Right wrist pediatric wrist radiograph; lateral
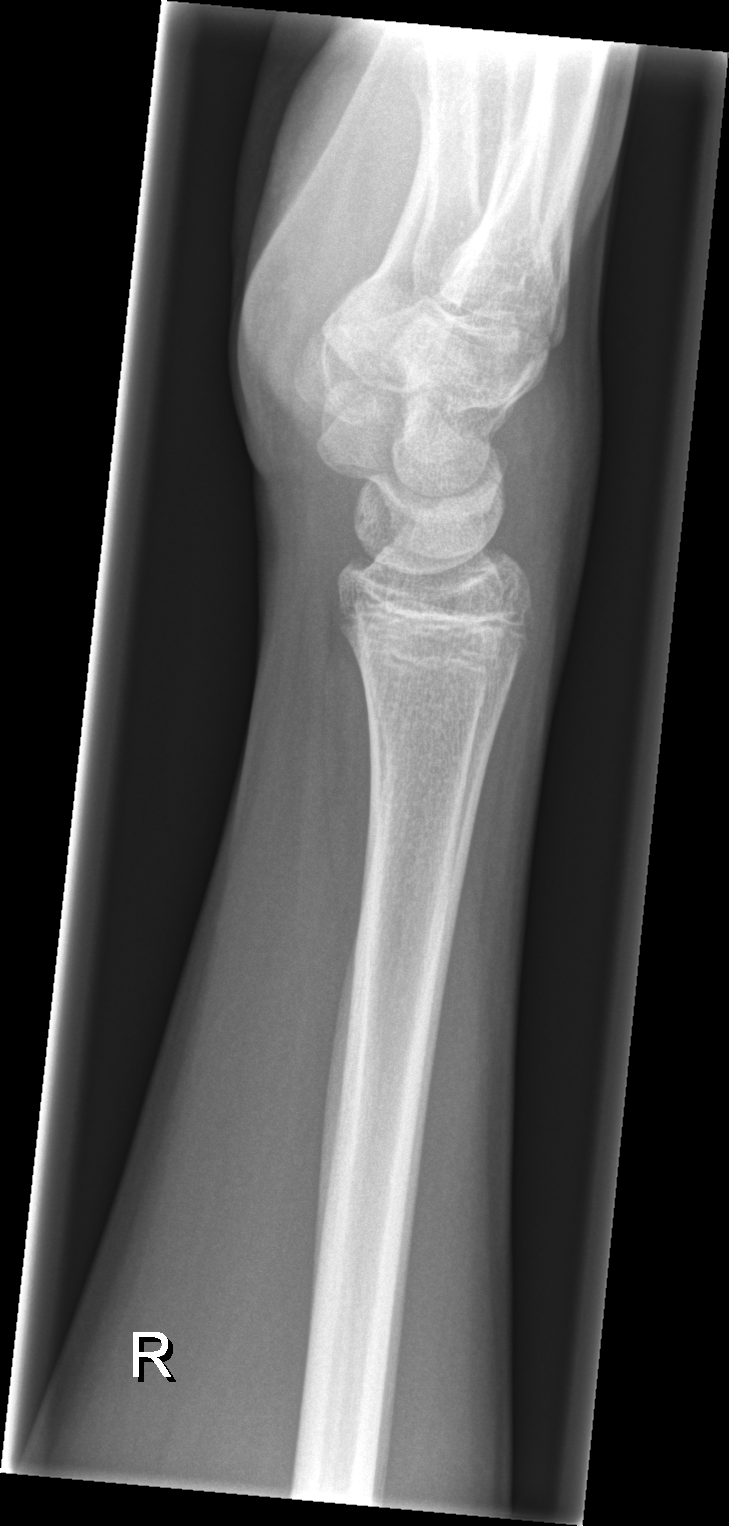

FINDINGS — Fracture: none labeled.